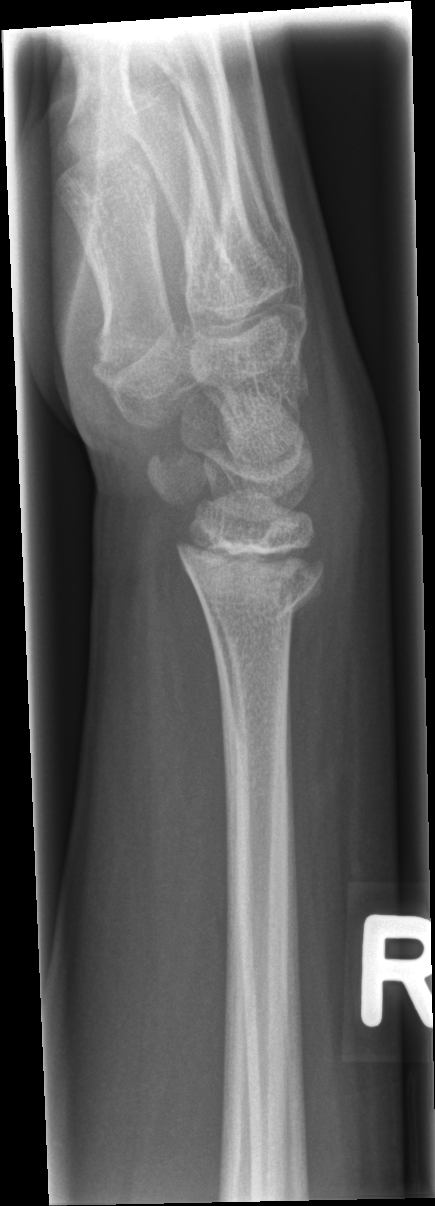 Lateral view, Rt pediatric wrist radiograph, pediatric patient (female, age 9.8), 435 by 1206 pixels
ao: 23r-E/2.1
fracture: <173,541>-<330,631>